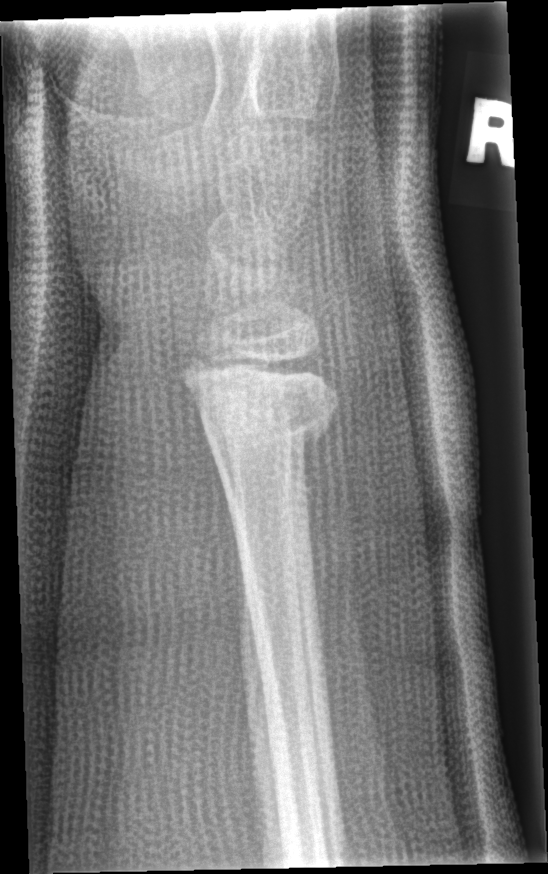

Rt wrist X-ray | lateral projection:
fracture: bbox(180, 367, 343, 453)
ao: 23r-M/3.1; 23u-M/2.1